Right wrist radiograph · posteroanterior projection · male, 15.3 yo · subsequent exam

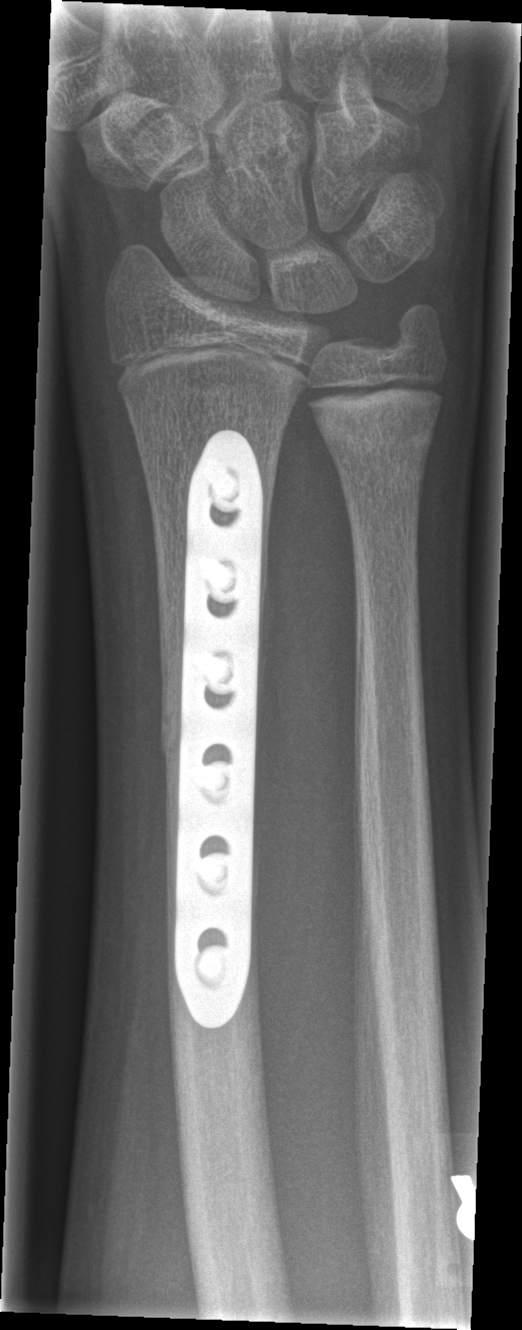
Metal: [179, 422, 261, 1030]. Fx identified at [311, 409, 442, 483].